Lateral | R wrist XR | 11y F | 450 by 952 pixels:
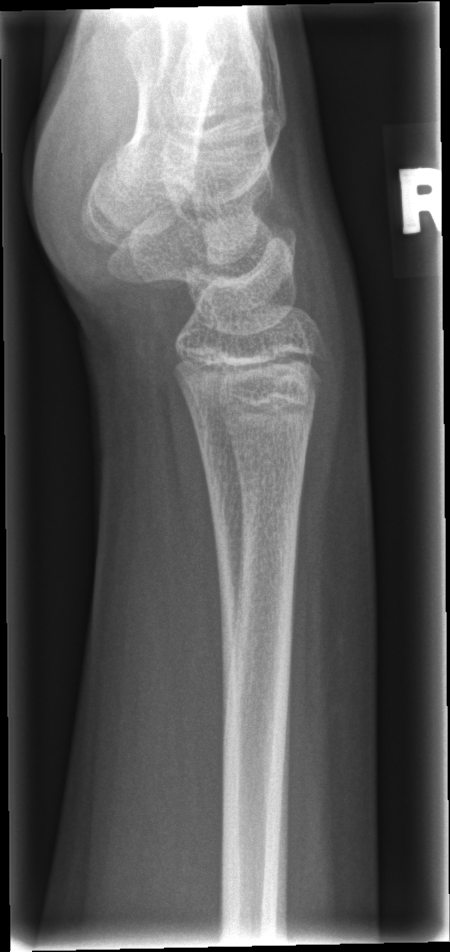

• No fracture labeled.